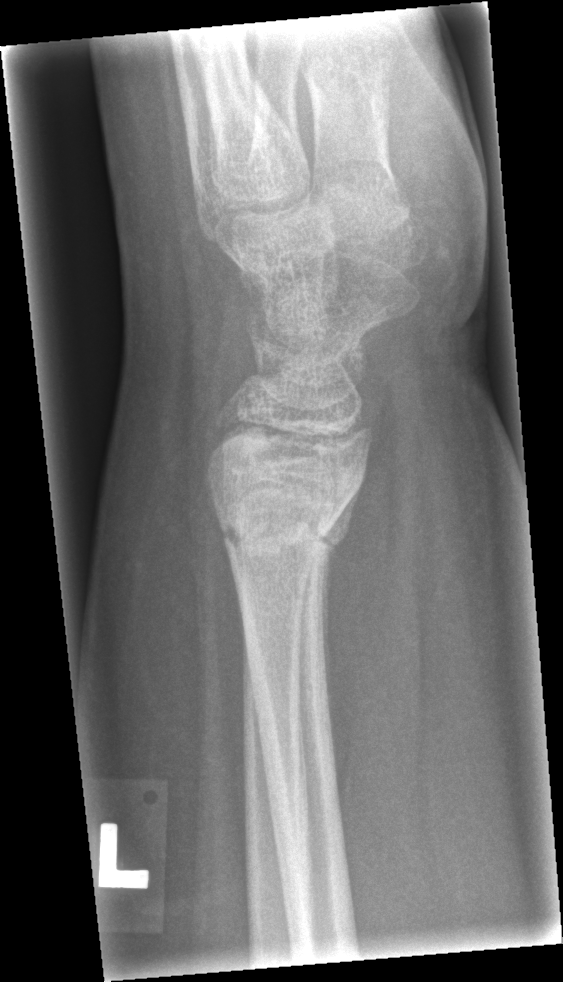
Lateral view, left wrist plain film, male, 11.2 yo:
Boxes as x1,y1,x2,y2 (top-left / bottom-right, pixel units).
Fracture classified AO/OTA 23r-M/3.1; 23u-E/7.
Fracture: 200 458 366 571.
Osteopenic.